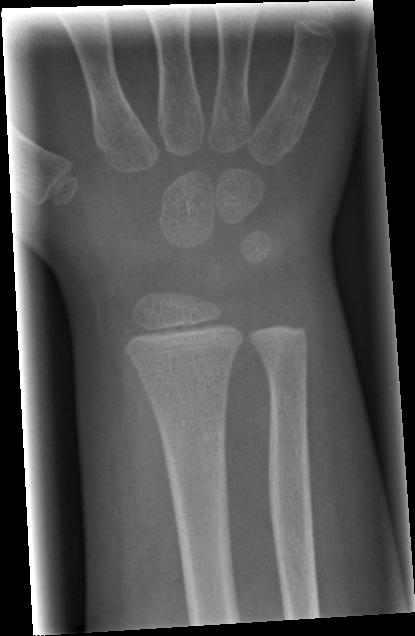

Frontal view; Rt pediatric wrist radiograph; age 2.6 y, female; image width 59.8 mm.
Q: Any fracture seen?
A: No fracture bounding box